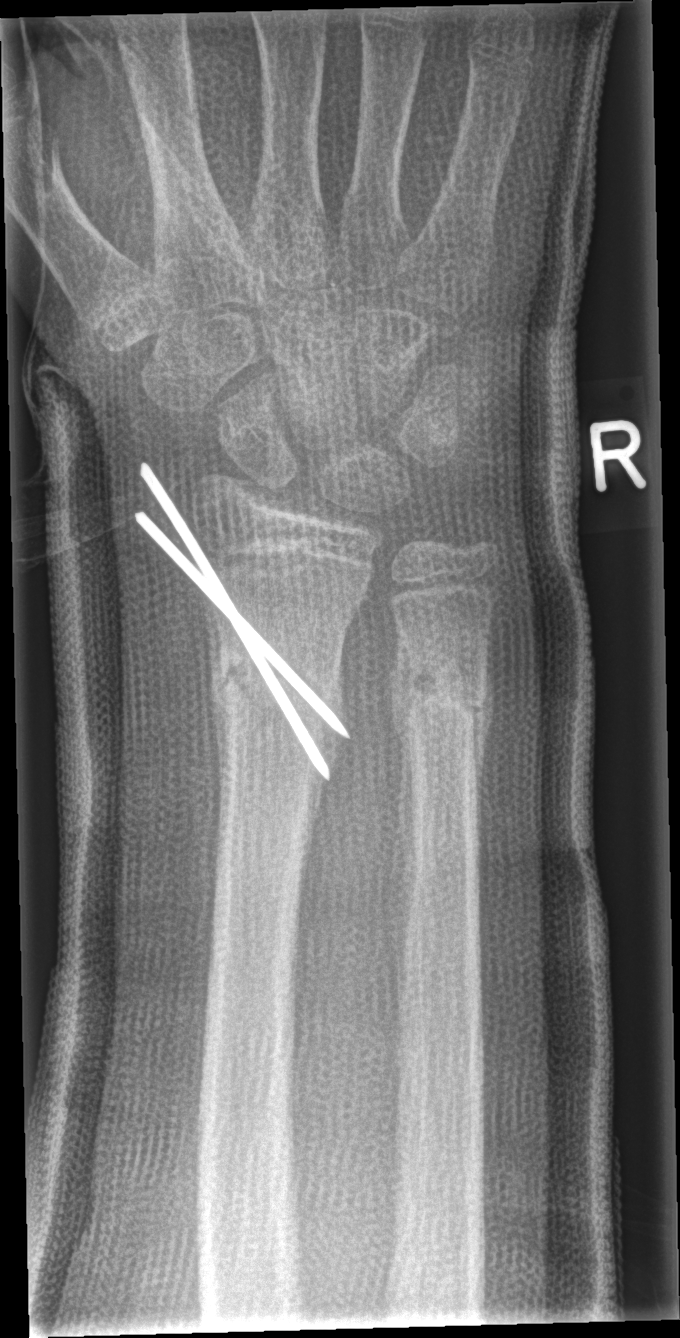
PA/AP projection | right wrist plain film | 11.6y M:
{"_coords": "boxes as x1,y1,x2,y2 (top-left / bottom-right, pixel units)", "metal": "(134, 463, 351, 785)", "ao": "23-M/3.1", "fracture": "2 @ (209, 646, 342, 741), (389, 657, 489, 731)"}